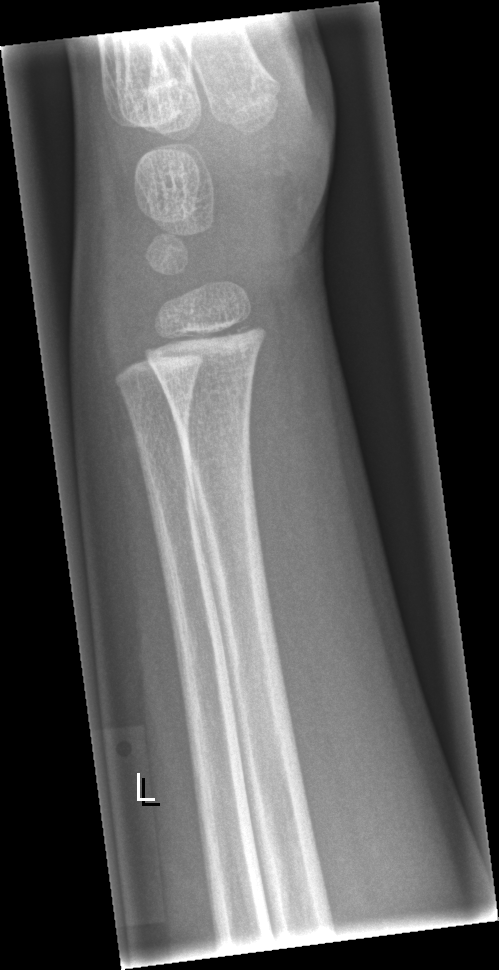
Left wrist plain film; lat view; boy, 5.6 yo.
bone fracture = none labeled